Posteroanterior view | right wrist plain film.
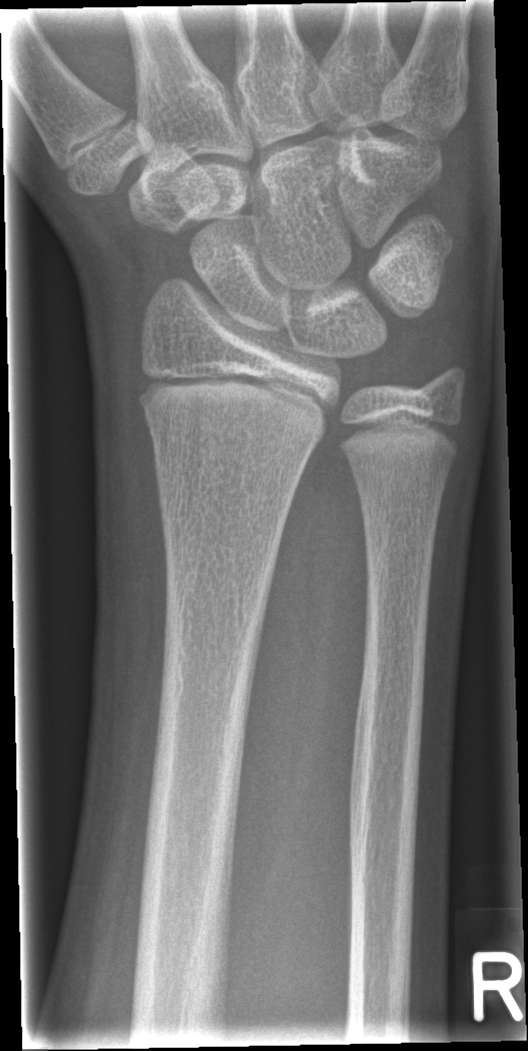
- Fx: none.